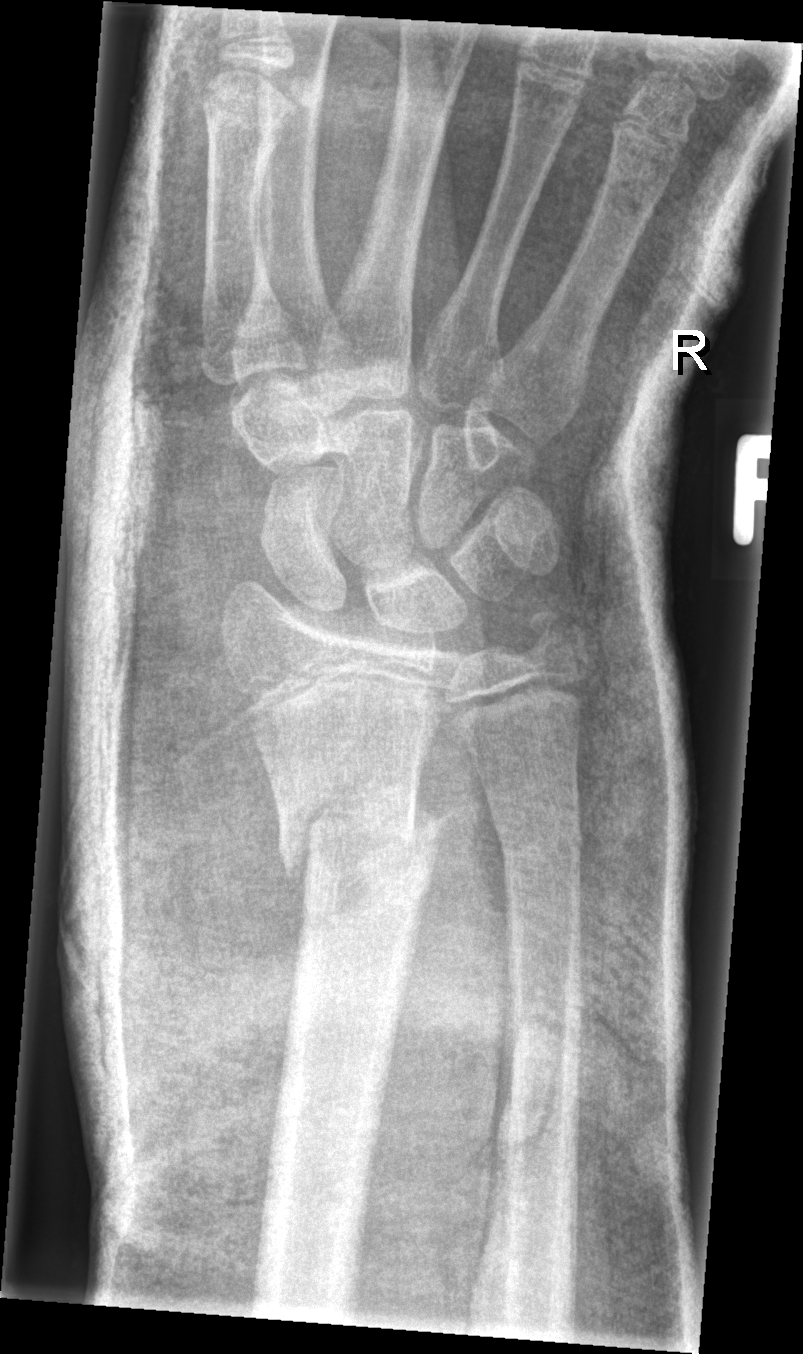

Right wrist plain radiograph of the wrist; PA/AP; pediatric patient (boy, age 14.1); subsequent exam.
Bone fracture: (left=274, top=778, right=453, bottom=896); (left=497, top=820, right=587, bottom=880); (left=523, top=602, right=586, bottom=669)
AO code: 23-M/3.1; 23u-E/7